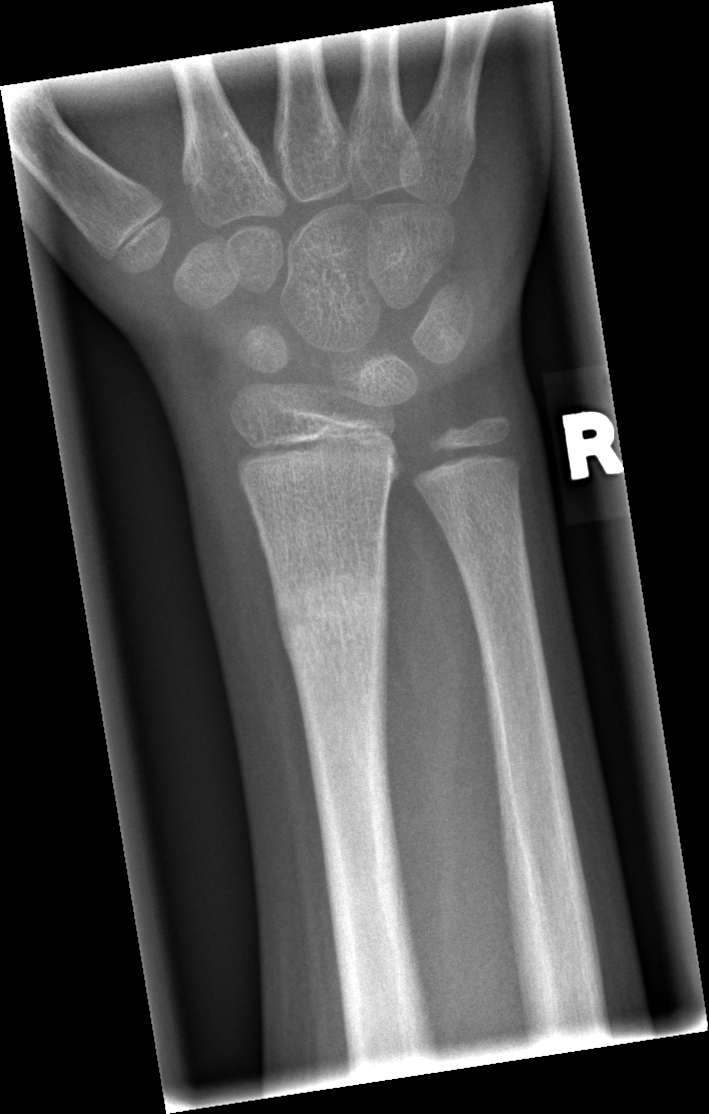 Frontal view | Rt wrist XR | follow-up study:
(pixel coordinates, top-left origin, xyxy)
Fx = (left=269, top=563, right=392, bottom=658)
osteopenia = present